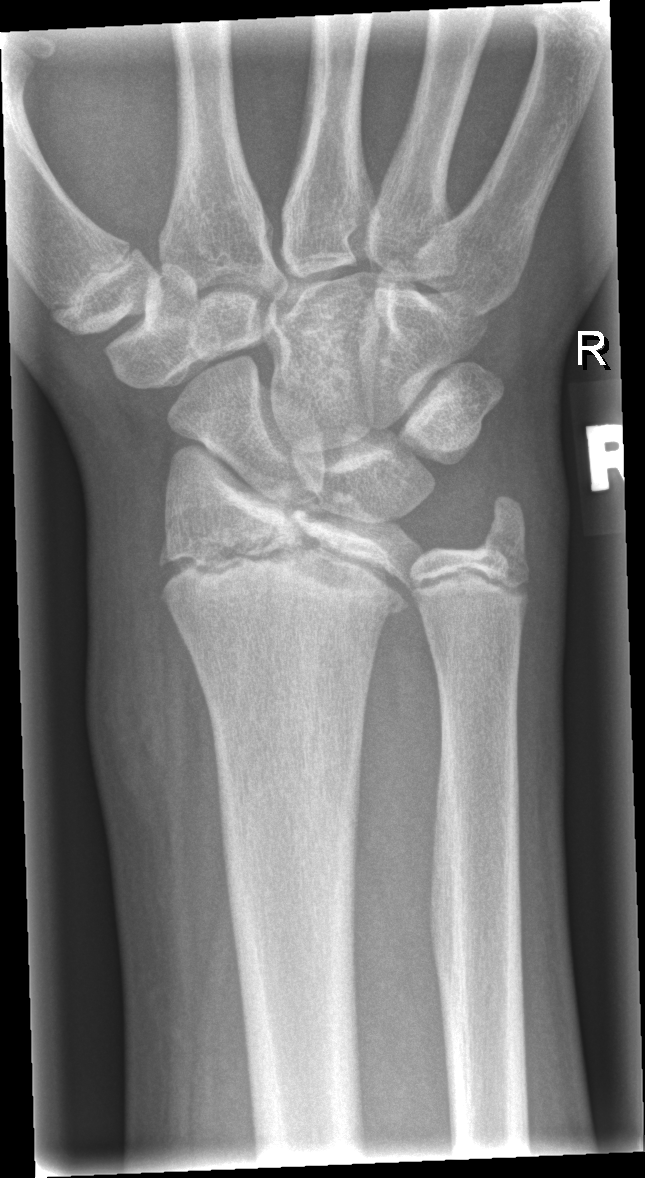

Rt wrist X-ray · frontal view · age 15 y, male.
{"softtissue": "77,469,209,855", "fracture": "2 @ 156,443,422,620 | 465,488,533,579"}